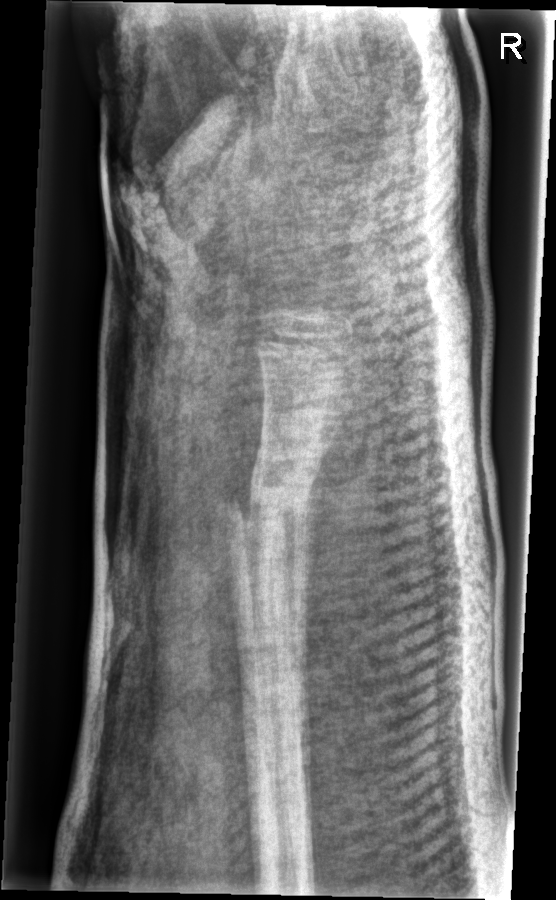 R plain radiograph of the wrist · lat · 9.2y M · in cast · 556x900.
AO classification: 23-M/3.1
Fx: (216, 475, 320, 553)